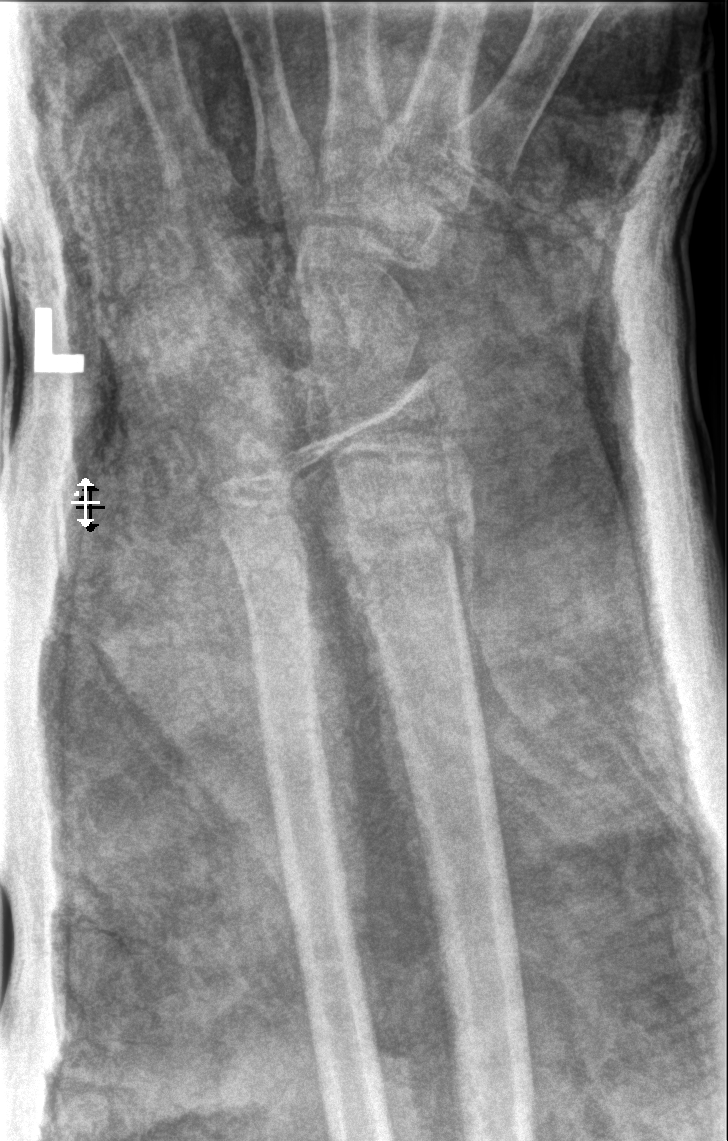

Frontal view · L pediatric wrist radiograph · follow-up · image size 728x1141
AO/OTA: 23r-M/3.1; 23u-E/7
bone fracture: 307,486,482,592
  196,433,295,488